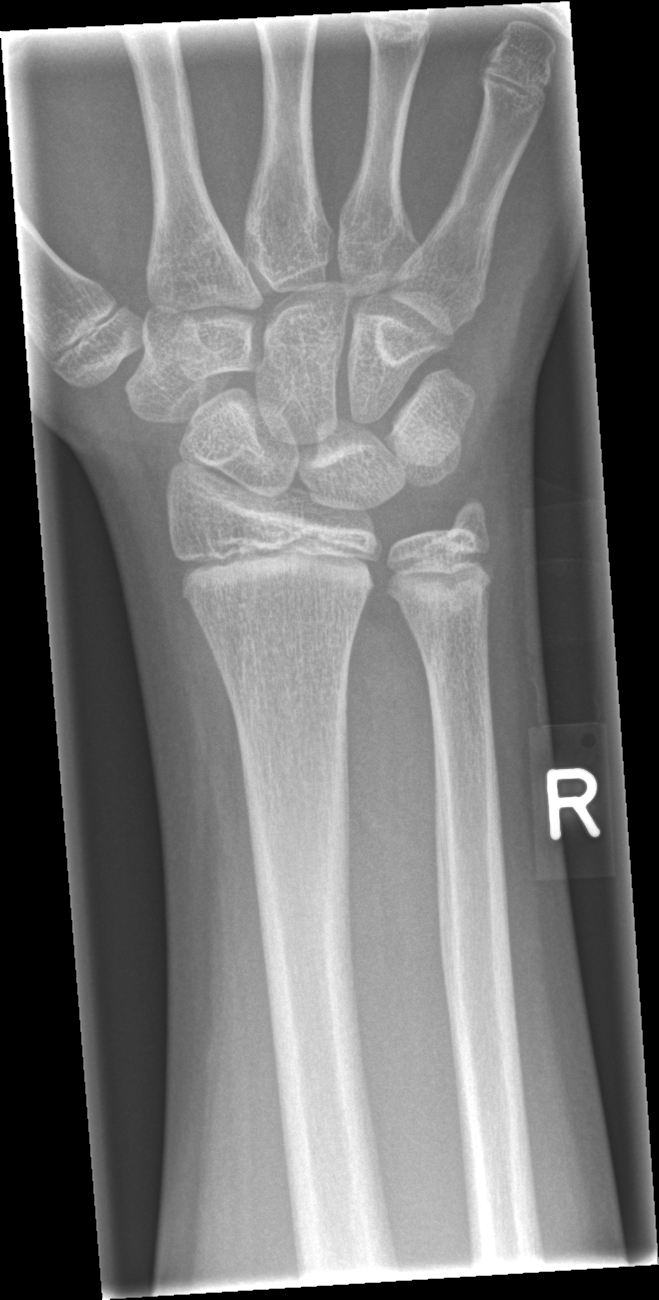 PA view; Rt wrist XR; age 15.1 y, boy.
Fx = none labeled